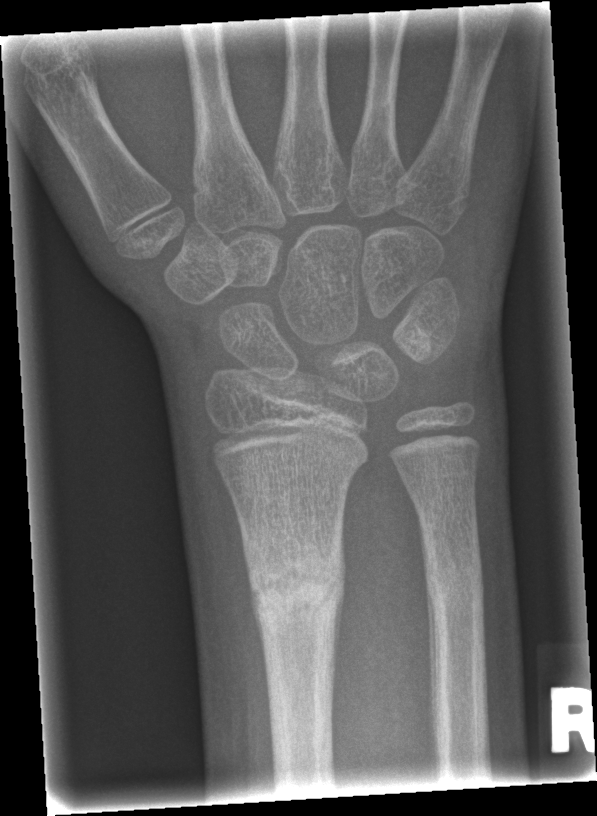 Rt wrist XR · PA · Siemens
FINDINGS: Fx identified at [243, 540, 351, 633]; [421, 561, 485, 616]. Osteopenia. Two periosteal reaction at [425, 586, 439, 758] [333, 593, 346, 689].